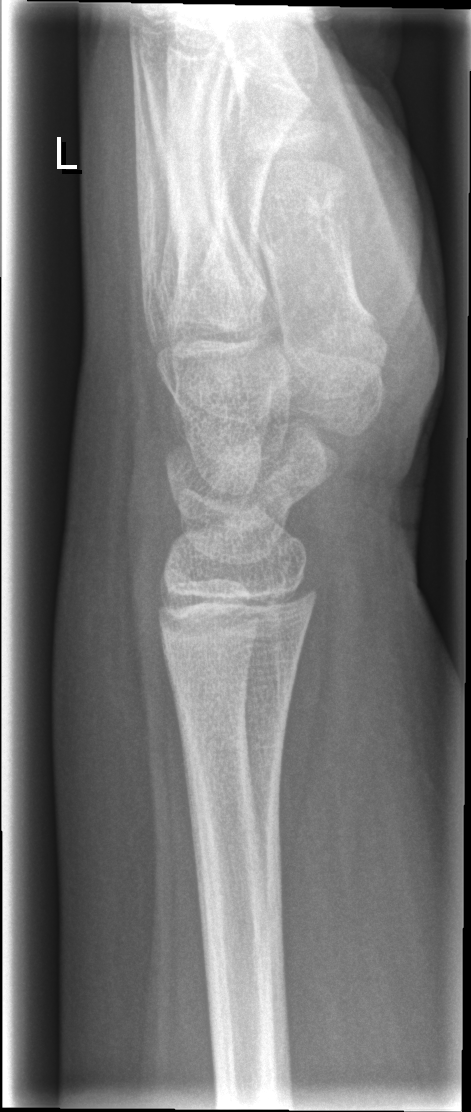

Lateral projection; L wrist X-ray; follow-up study; image size 471x1112.
Osteopenia = present
Fracture = none labeled